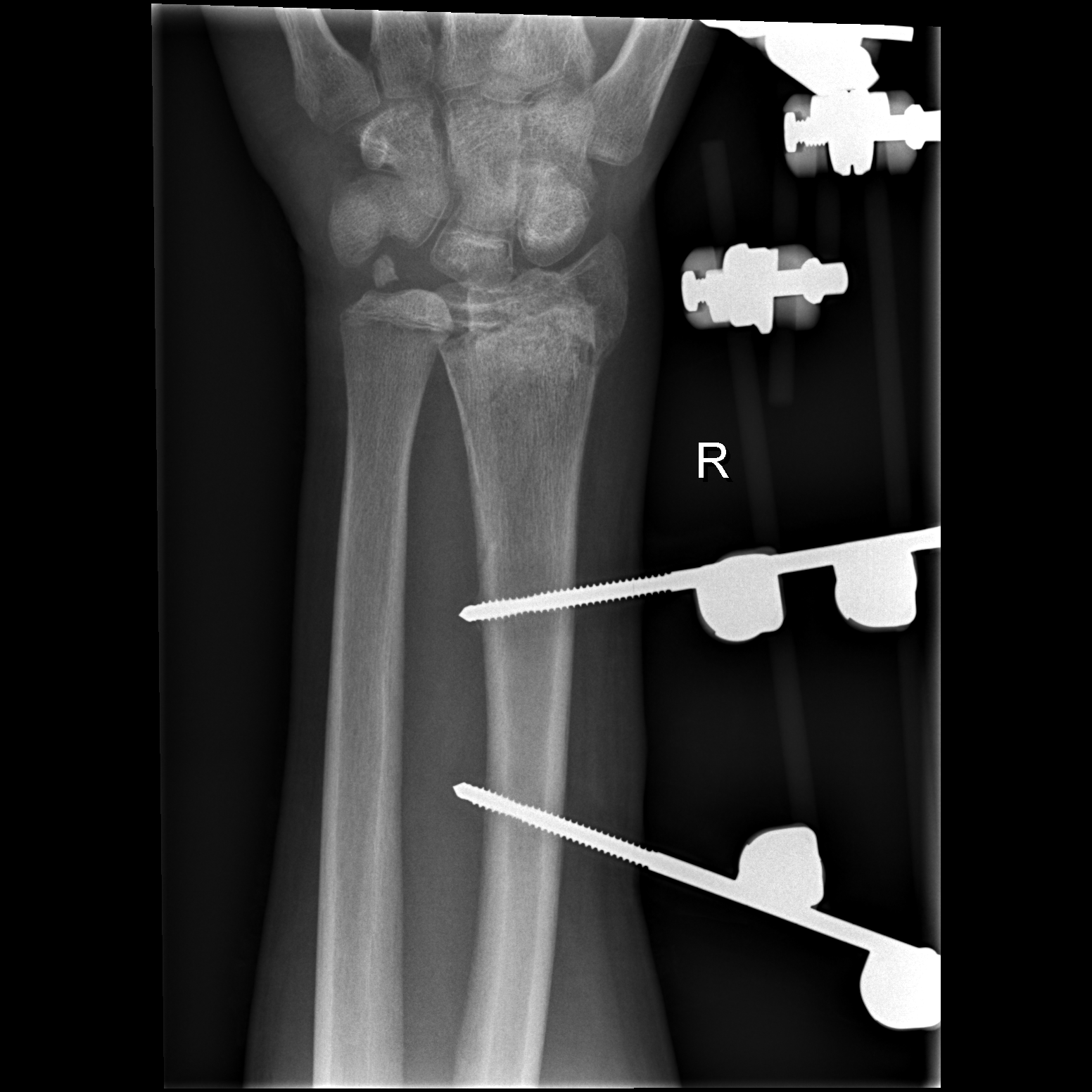
Frontal view, right wrist XR, pediatric patient (boy, age 15.4), follow-up study, 1092 x 1092 px
FINDINGS — AO/OTA classification: 23r-E/4.2; 23u-E/7. Four metallic hardware at 452,776,941,1034 | 458,521,941,643 | 697,18,939,179 | 680,237,853,337. Fractures — 436,305,625,393; 334,250,403,323.